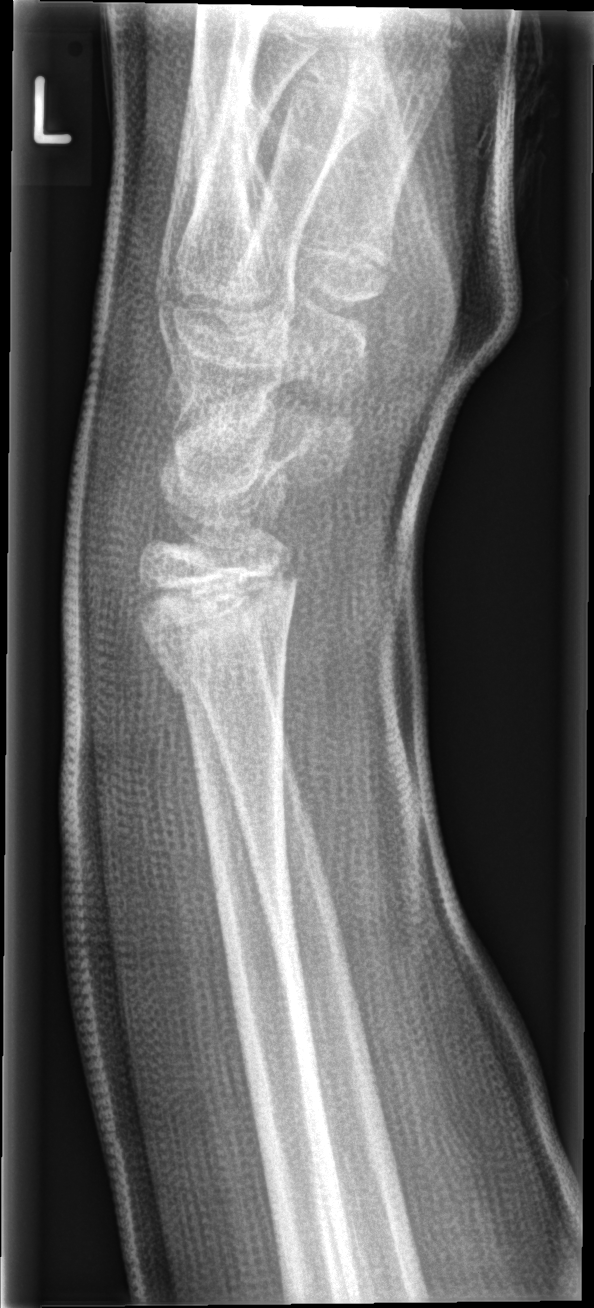
Lateral · Lt wrist XR · in cast · 594x1308 —
Fracture: 129 569 298 703.